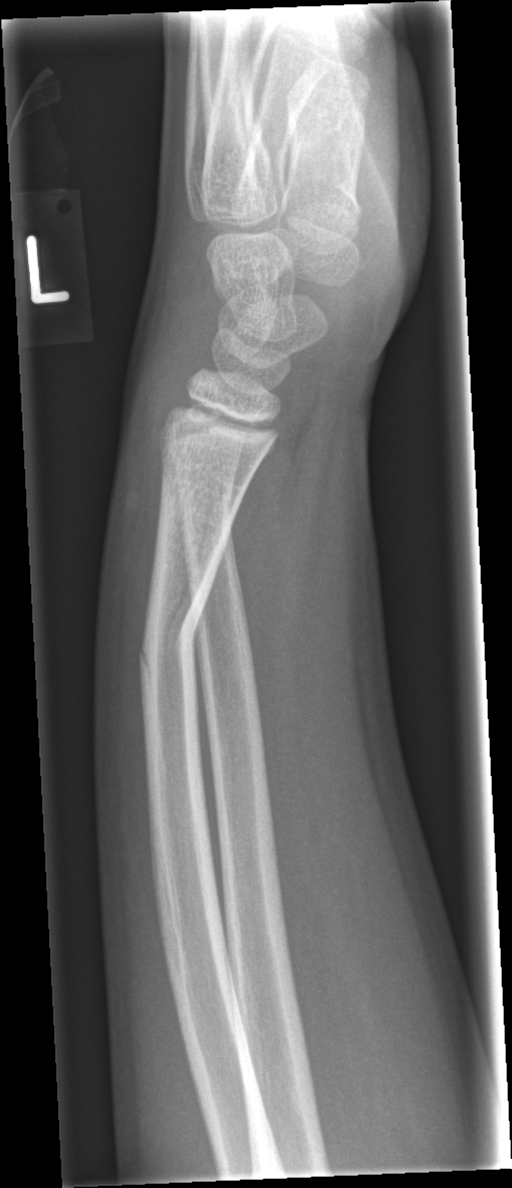

Lat; L wrist X-ray; pediatric patient (girl, age 7.4).
FINDINGS — Bone fracture identified at [131, 572, 214, 702]. Fracture classified AO/OTA 22r-D/2.1; 23u-M/2.1.